Lat projection | Lt pediatric wrist radiograph | follow-up study

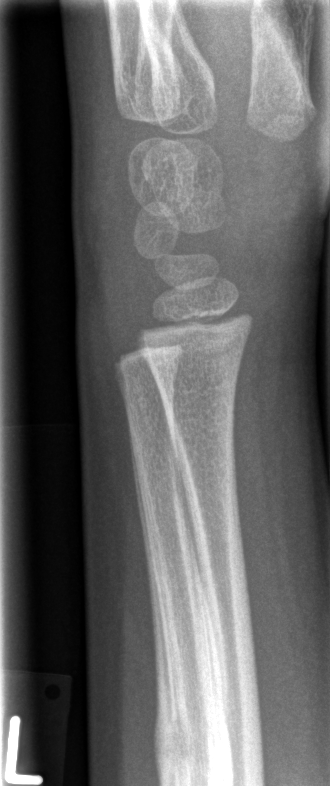 * Coordinates are [x1, y1, x2, y2] in image pixels.
* One Fx at bbox(151, 681, 236, 786).